Lat projection, R pediatric wrist radiograph, 6.7-year-old girl, 526 x 976 px — 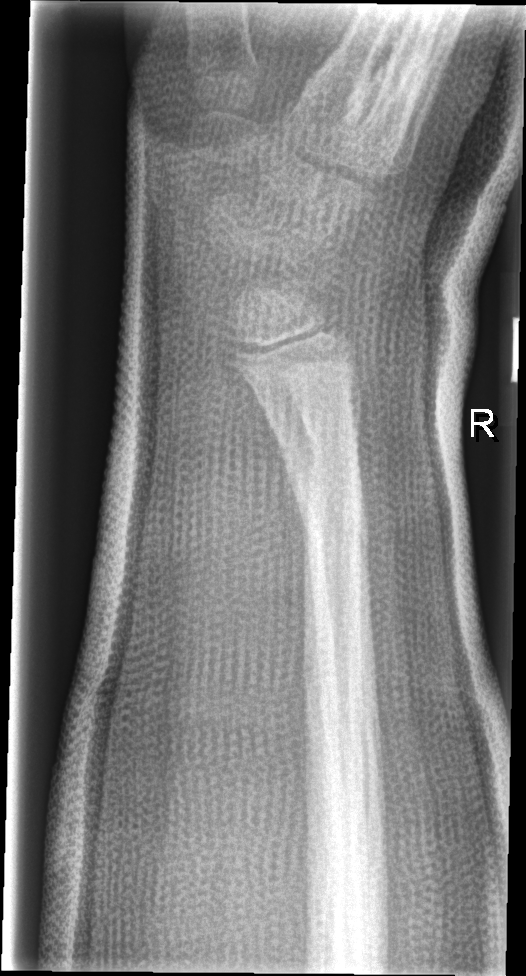
Fracture = 303 418 368 468